Frontal projection; left pediatric wrist radiograph; age 12 y, boy; cast in situ; 91.2 mm image width —

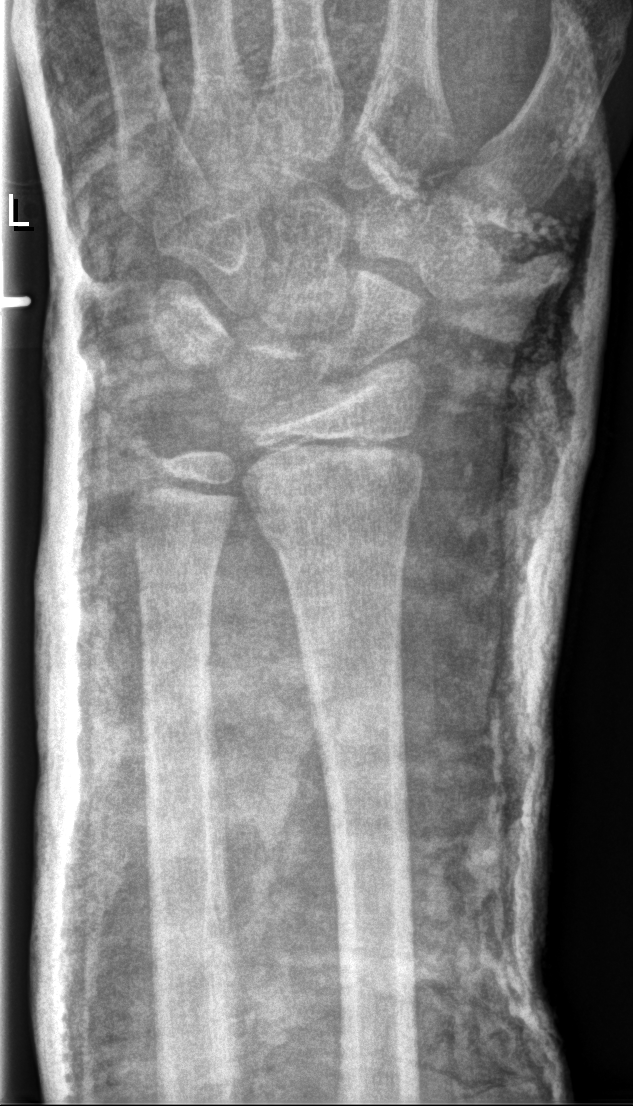

FINDINGS: (boxes as x1,y1,x2,y2 (top-left / bottom-right, pixel units)) One Fx at 245 433 427 556. AO code 23r-E/2.1; 23u-E/7.